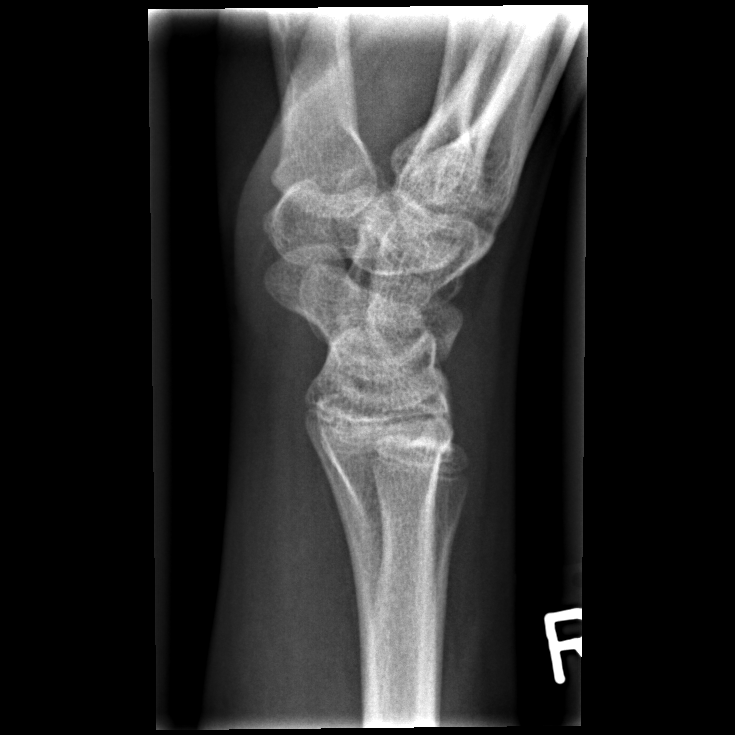

Lateral, right pediatric wrist radiograph —
{"fracture": "none labeled"}